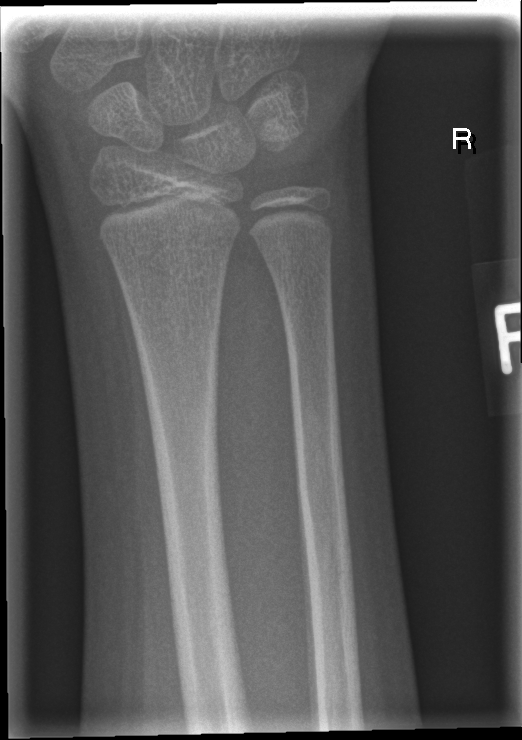 Frontal view; Rt pediatric wrist radiograph; pediatric patient (girl, age 9.2); presentation radiograph; acquired on Siemens.
No Fx annotated.